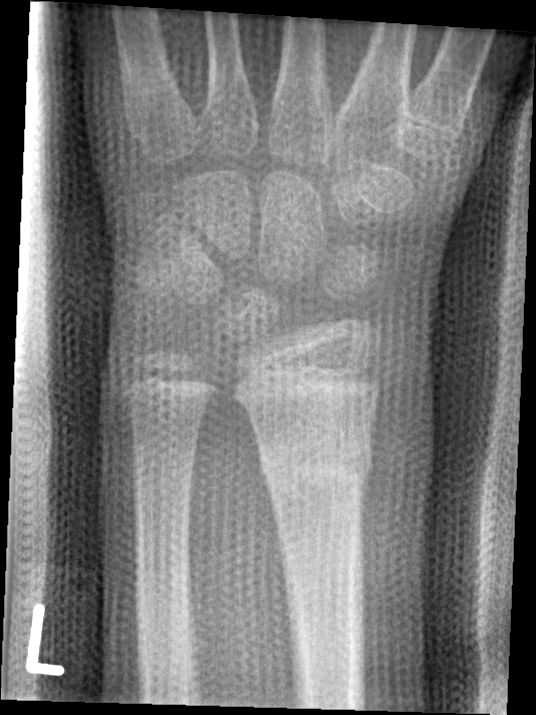 Left wrist radiograph · frontal · subsequent exam · imaged through cast
{
  "ao": "23r-M/2.1",
  "fracture": "1 @ (left=255, top=424, right=375, bottom=499)"
}